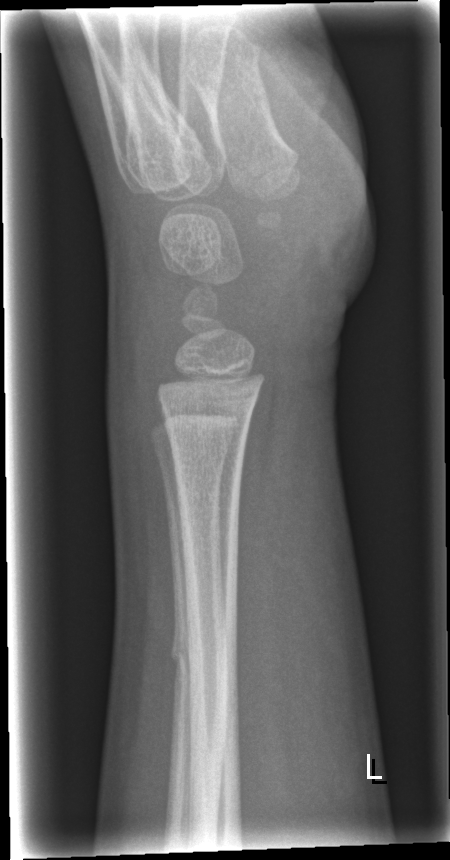 Lateral projection, Lt wrist XR, 6.1y M, 450 x 860 px.
Fx: <168,624>-<241,684>